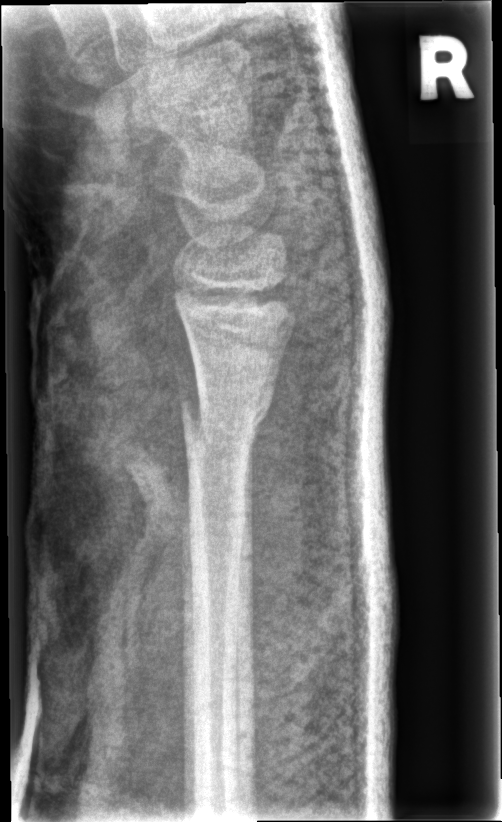

Lateral; right wrist XR; girl, 9.9 yo; follow-up; imaged through cast; acquired on Siemens; image 72.3 mm wide; 502 by 822 pixels.
• Fractures — bbox(176, 380, 274, 458), bbox(176, 531, 258, 590).